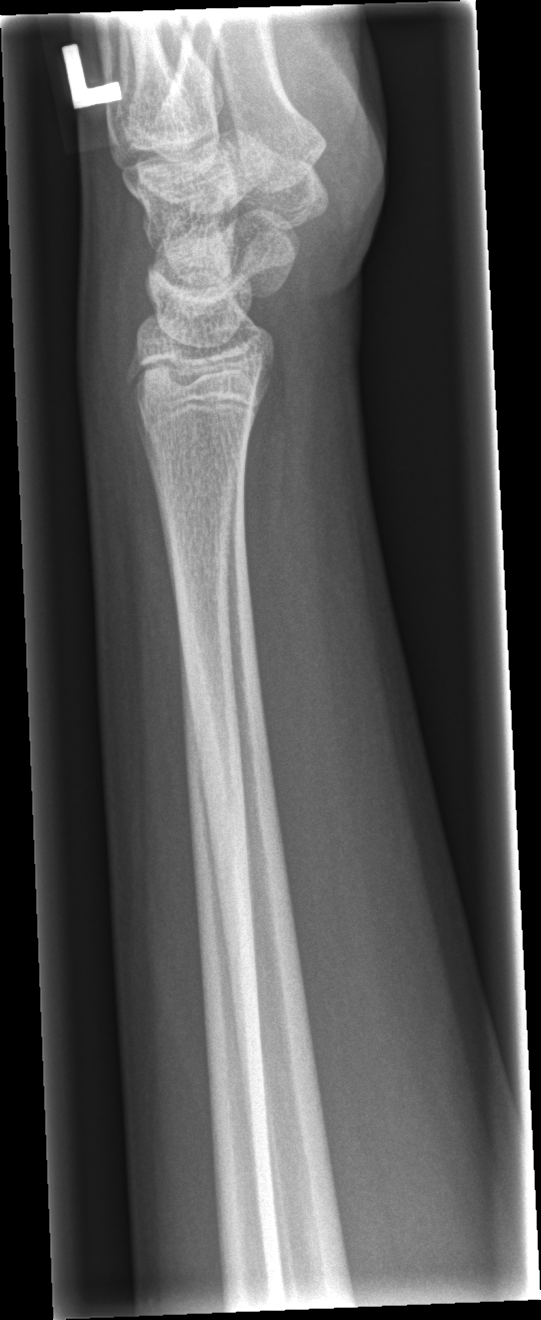
Lateral projection, L pediatric wrist radiograph, pediatric patient (girl, age 13.4)
FINDINGS — Fx: none.